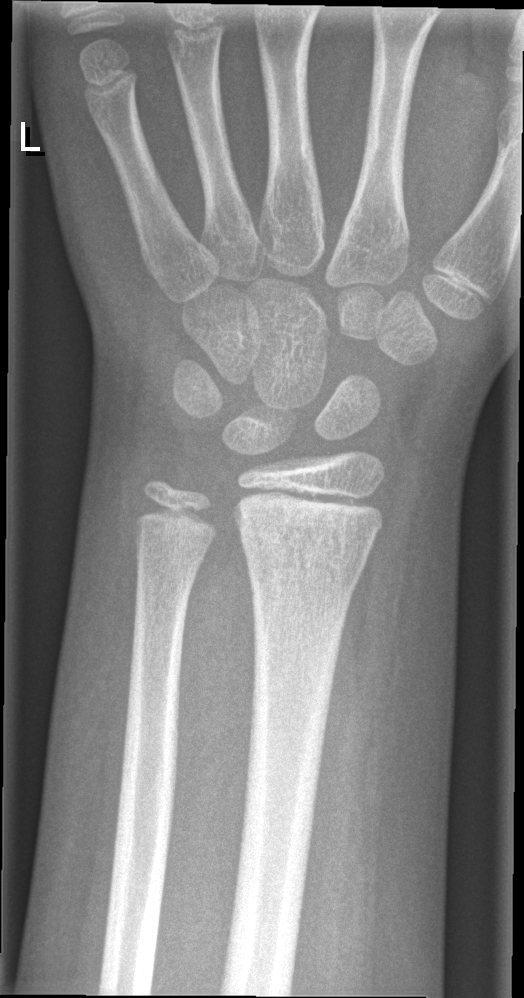
PA | left wrist XR:
fracture: (left=240, top=532, right=369, bottom=588)